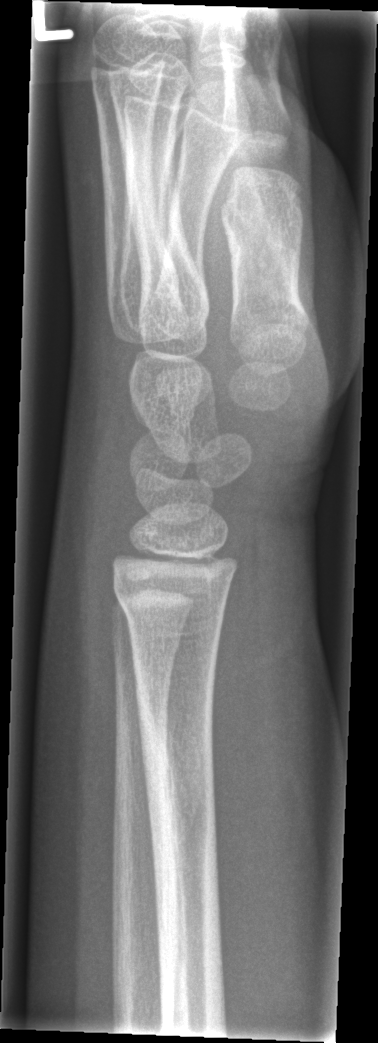

Left wrist radiograph; lat view; 6-year-old girl:
(pixel coordinates, top-left origin, xyxy)
Fx = 2 @ (left=134, top=674, right=227, bottom=1026), (left=112, top=574, right=231, bottom=629)